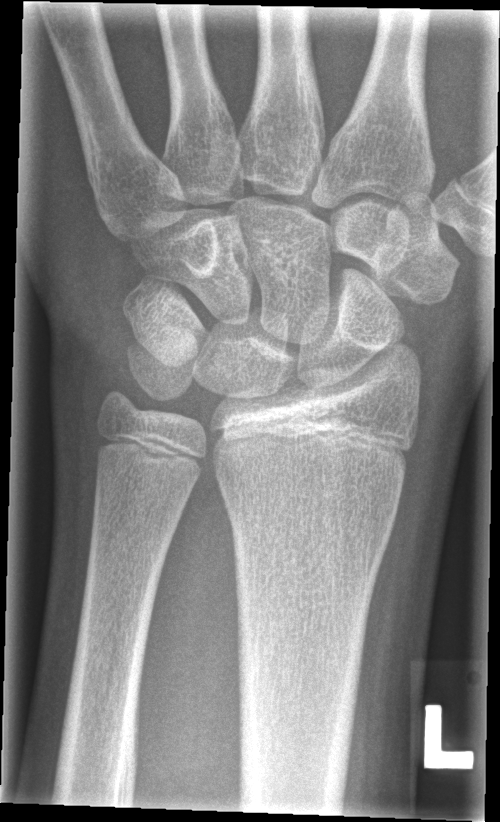 Left wrist radiograph; frontal projection; 13.8-year-old girl; Siemens; image width 72.0 mm; image size 500x822:
Bone fracture = none labeled